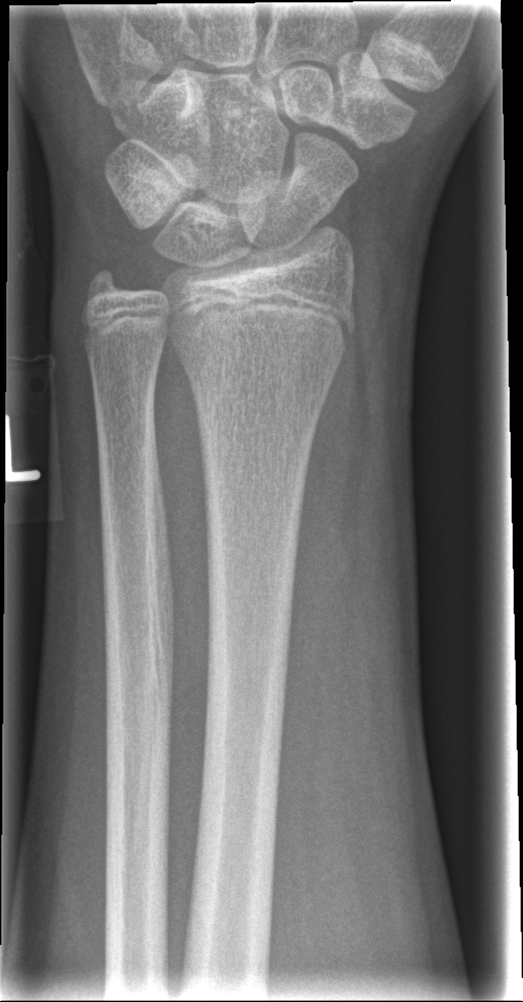

PA projection · left wrist X-ray · 12.5-year-old girl · image size 523x1002:
fracture: present but not clearly seen in this view